AP | Lt pediatric wrist radiograph | age 10.1 y, girl | follow-up:
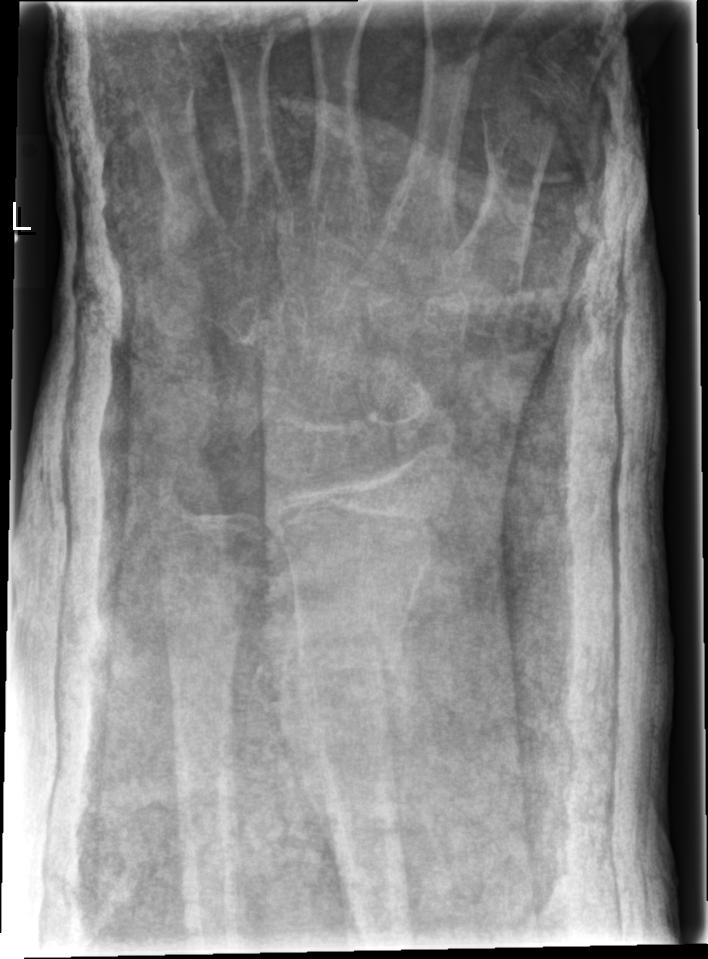
Fx = 1 @ <275,618>-<413,700>
periosteal reaction = <274,600>-<338,864>; <381,618>-<417,823>
AO/OTA = 23r-M/3.1